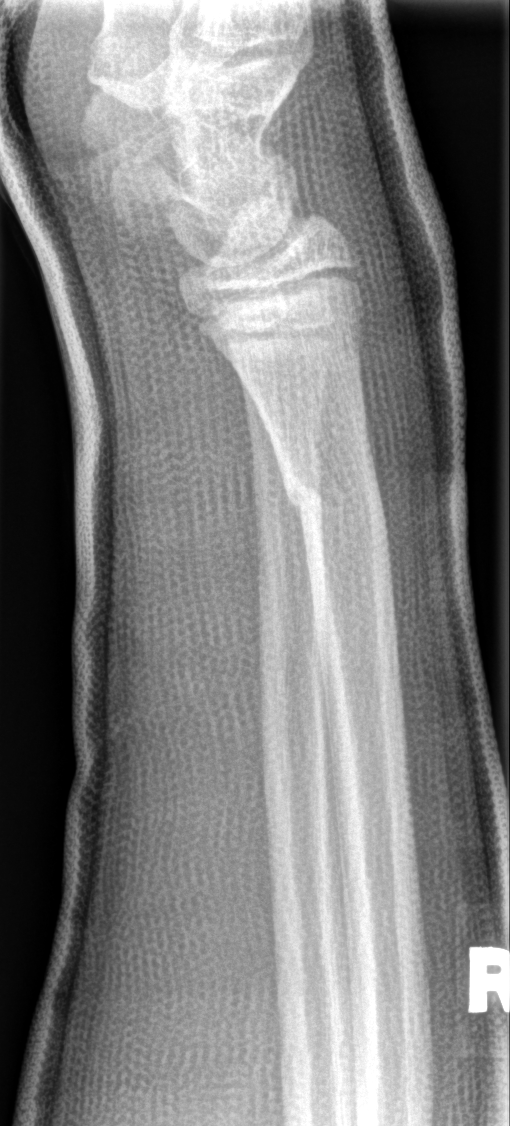 Lateral projection | right wrist radiograph | subsequent exam | cast present
Boxes as x1,y1,x2,y2 (top-left / bottom-right, pixel units). Fracture: (left=279, top=455, right=392, bottom=544).